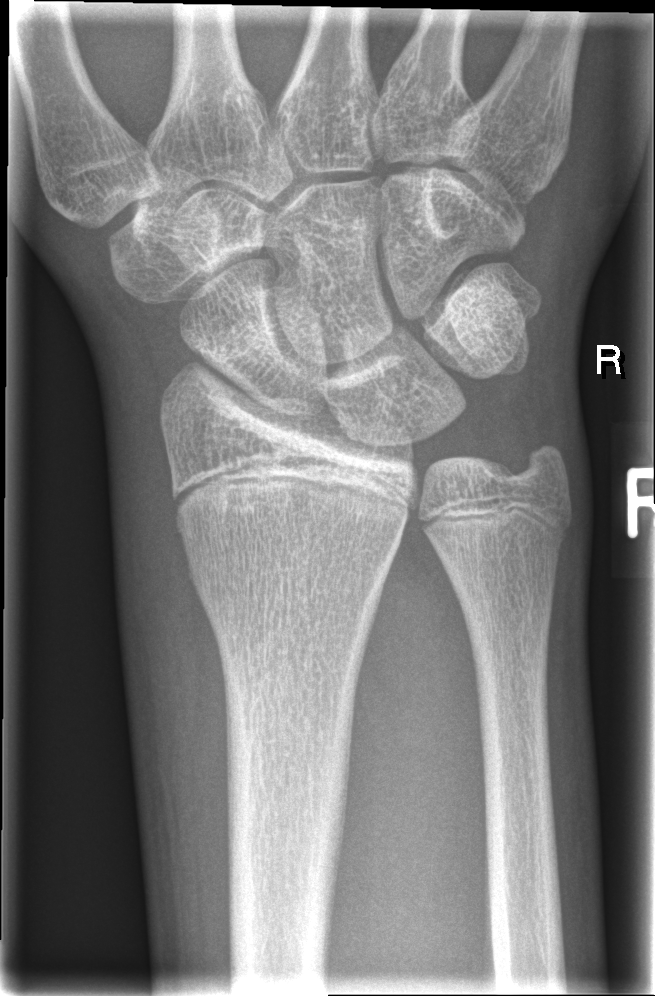

Right wrist plain film | AP | 16.5-year-old boy | 94.3 mm image width.
No Fx annotated.